Lateral view, left wrist XR — 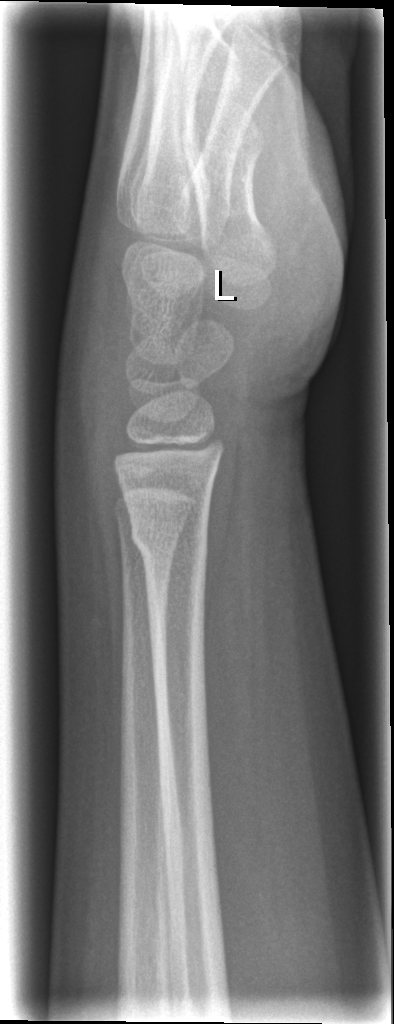 * AO code 23r-M/2.1.
* Fx — bbox(126, 517, 211, 565).